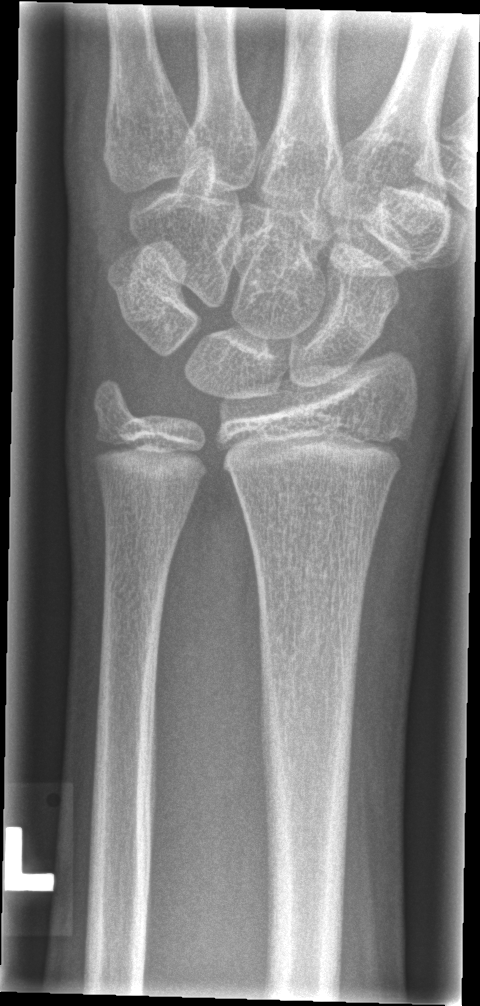 Left wrist XR · PA/AP projection · age 13.4 y, boy.
- No fracture annotation.